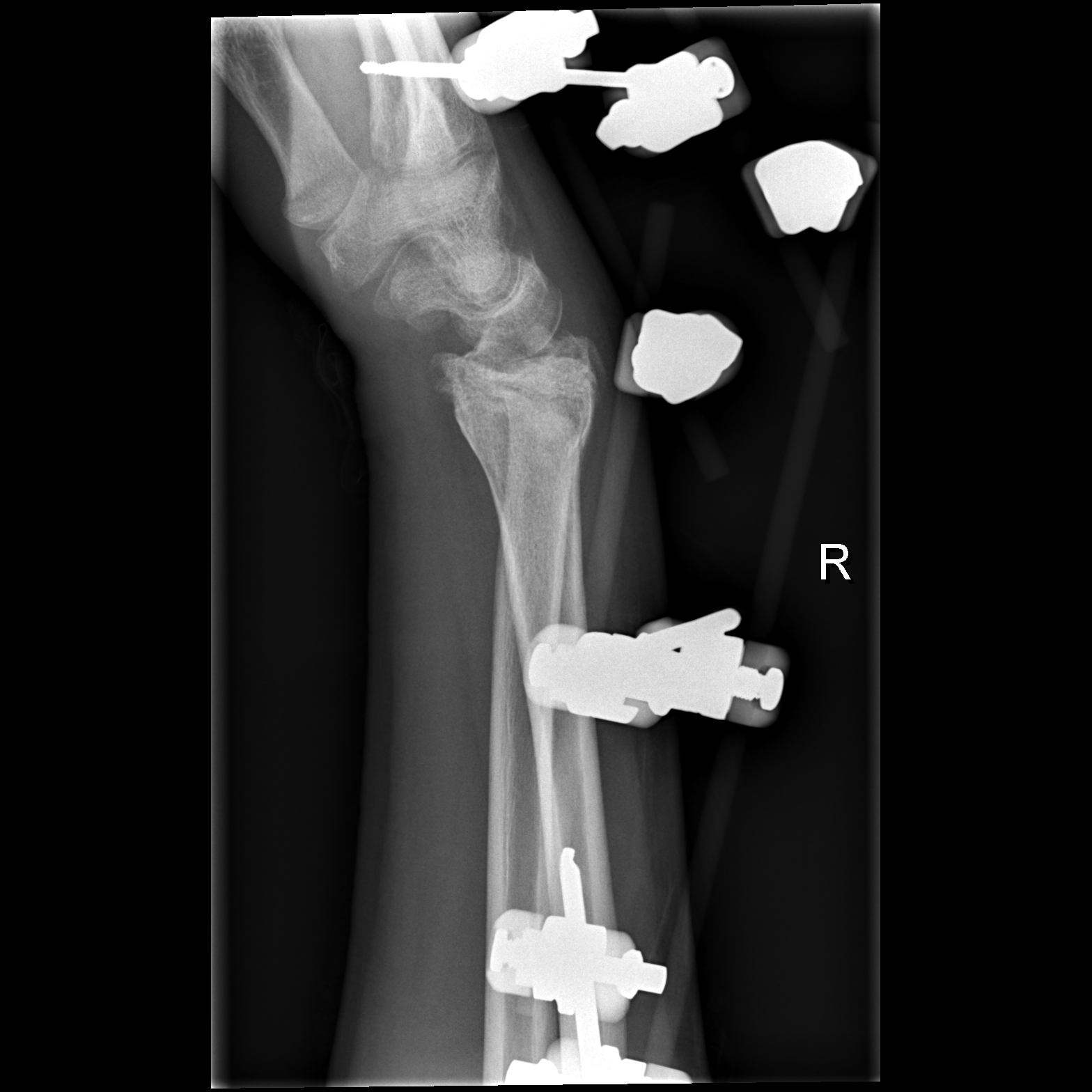
Right pediatric wrist radiograph, lat projection, subsequent exam:
FINDINGS — (bounding boxes in image-pixel xyxy) AO/OTA classification: 23r-E/4.2; 23u-E/7. Fx: 449,355,595,461. Reduced bone mineral density. Hardware — 362,8,753,150; 483,841,697,1087; 518,605,793,738; 741,136,876,243; 613,308,748,409.